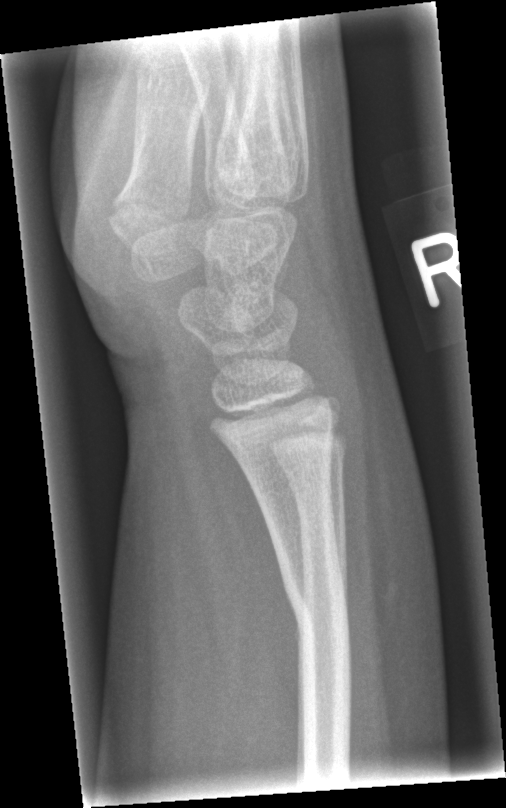
Lat view; right wrist radiograph; 7.5y F; initial study; image size 506x808 —
- Bounding boxes in image-pixel xyxy.
- Fx — 276,560,355,682.
- AO code 23r-M/2.1.